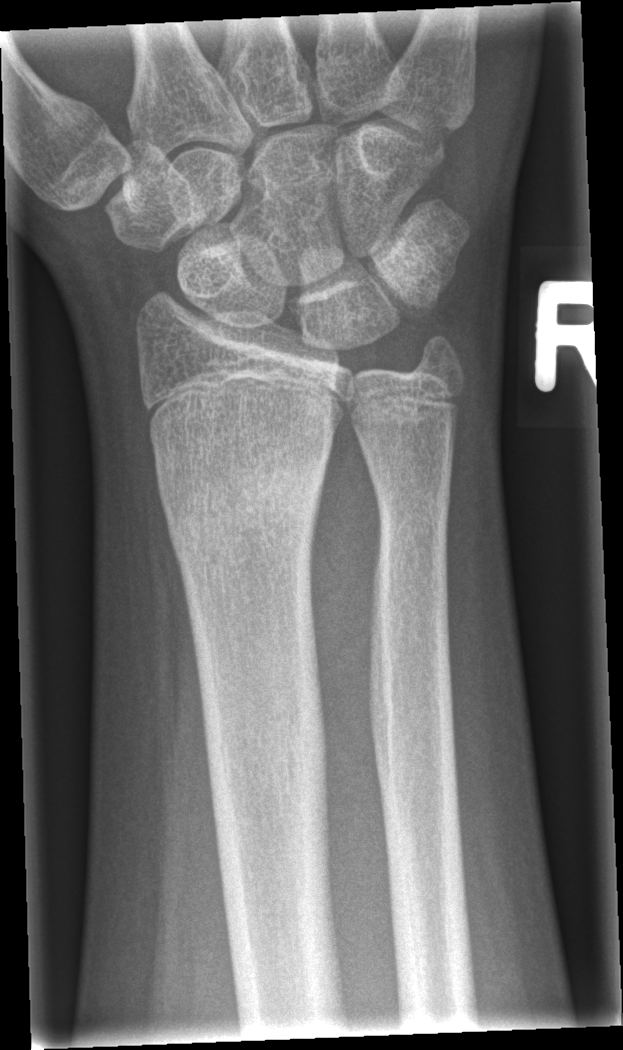 Right plain radiograph of the wrist; frontal; age 12.8 y, female.
{"_coords": "bounding boxes in image-pixel xyxy", "fracture": "1 @ bbox(162, 445, 331, 565)", "ao": "23r-M/2.1"}